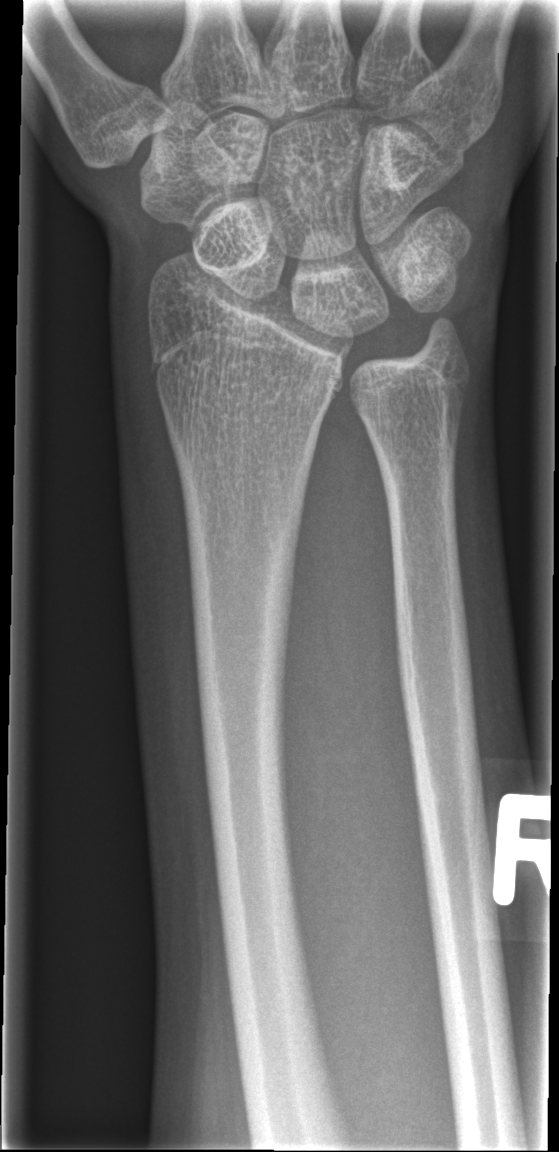 Right wrist X-ray; frontal; presentation radiograph; 559 x 1152 px.
Findings: Bone variant: <134,241>-<378,430>. No fracture bounding box.